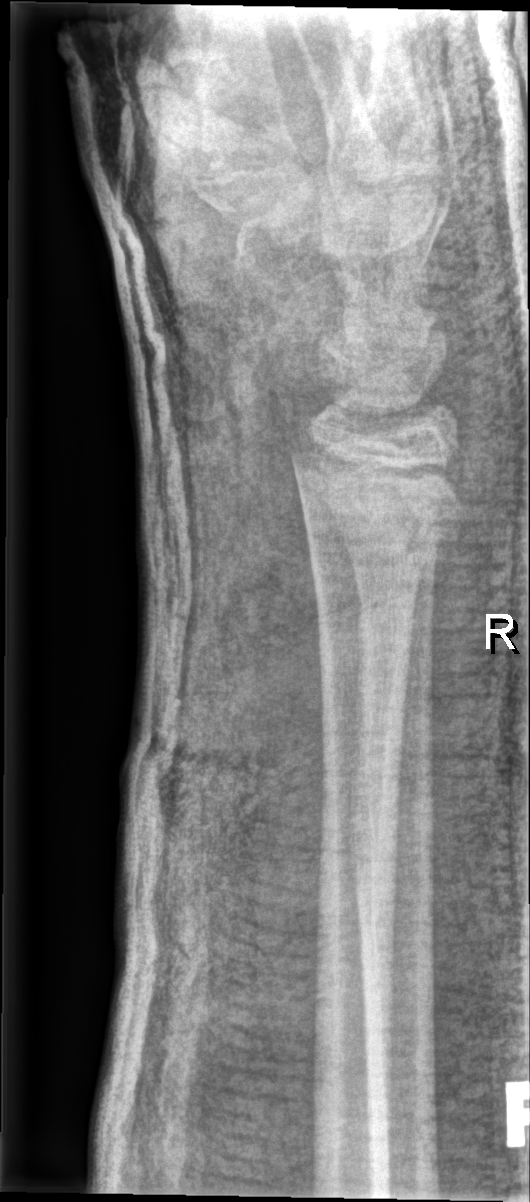
Right wrist radiograph | lateral projection | 13.5-year-old male | cast in situ
Fx: 1 @ bbox(287, 434, 470, 581)